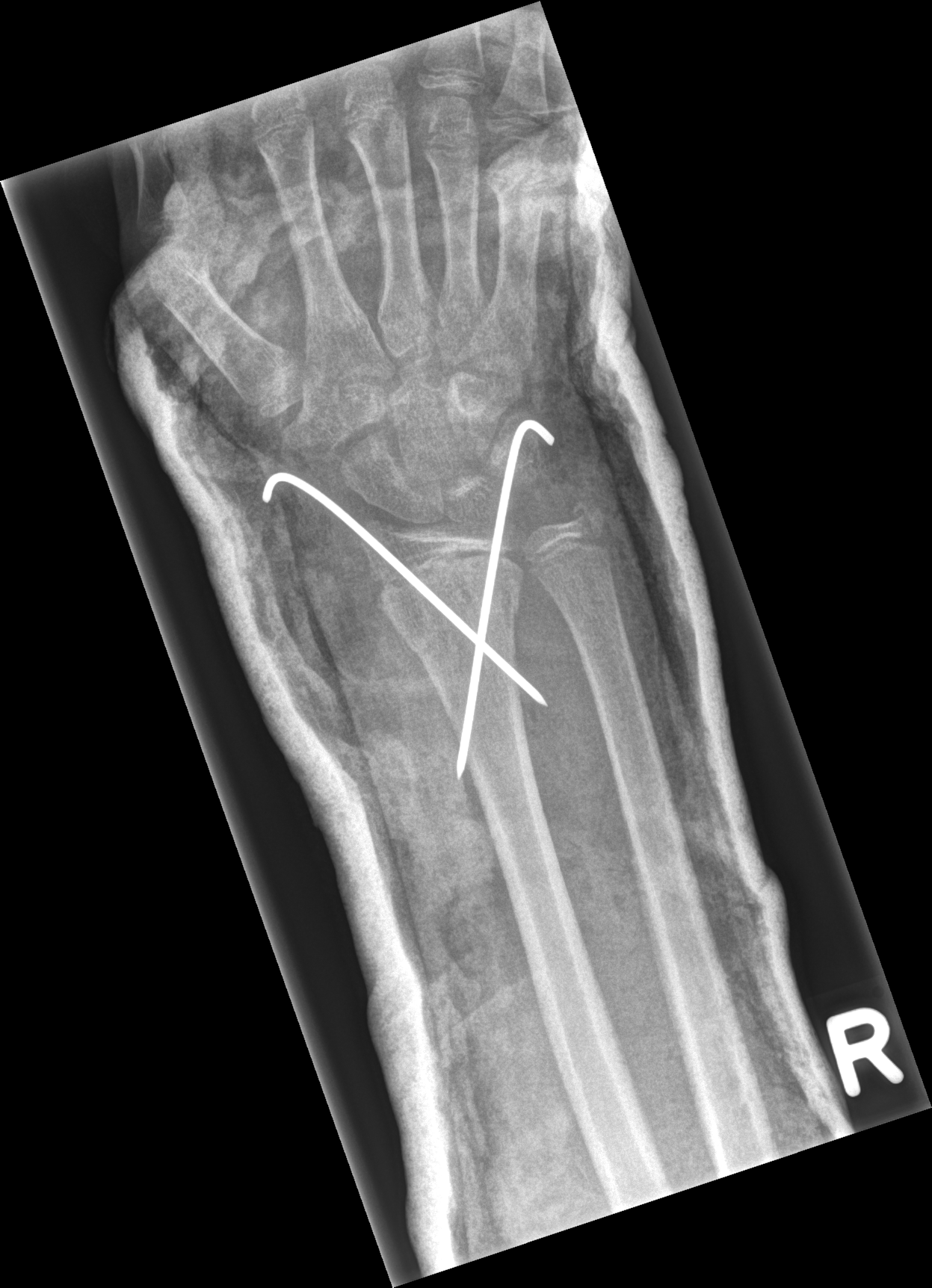
PA view | right wrist radiograph | pediatric patient (female, age 14.6) | subsequent exam | image size 932x1288:
• Fx identified at (left=377, top=554, right=523, bottom=658) (left=561, top=495, right=610, bottom=545).
• Metal identified at (left=262, top=419, right=555, bottom=784).